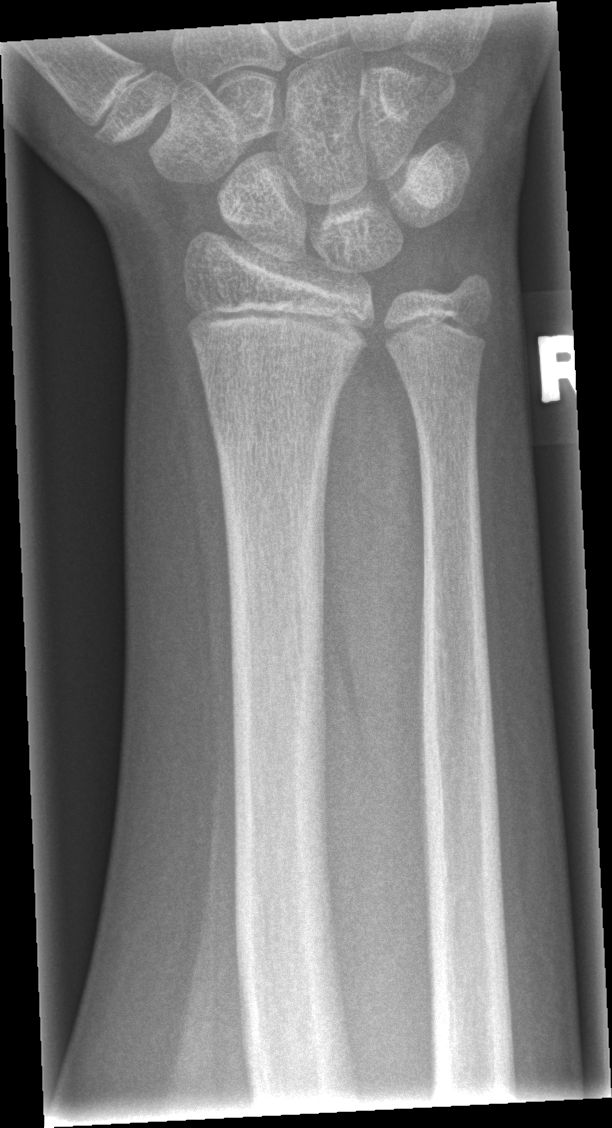

PA view; Rt pediatric wrist radiograph; 11.9y M; 612 x 1128 px —
FINDINGS — Fracture: none labeled.